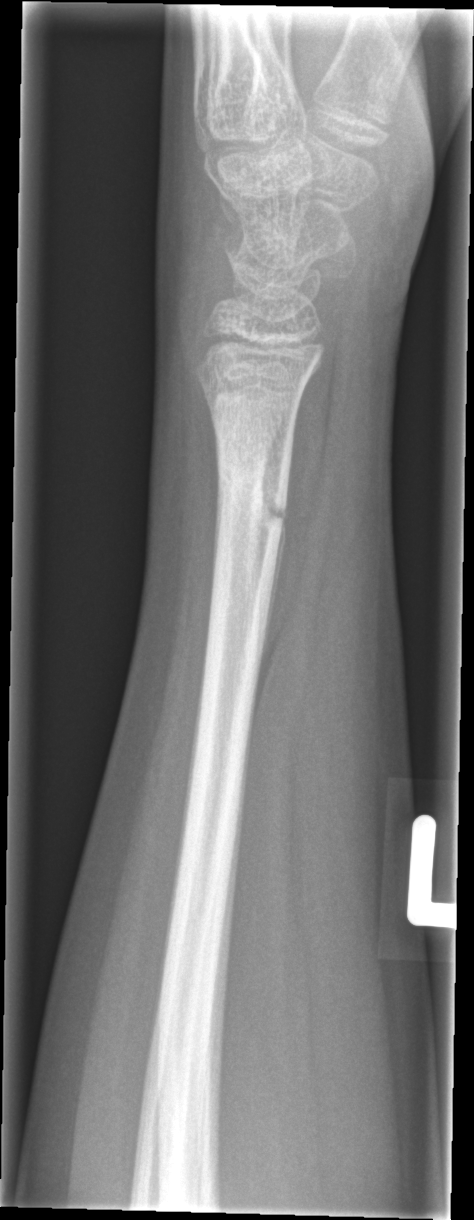
Left wrist X-ray, lat projection, 11.5y F, follow-up study, detector: Siemens, 68.3 mm image width
FINDINGS: Osteopenic. Bone fracture identified at 210 451 292 539. Periosteal new bone — 257 524 288 684.